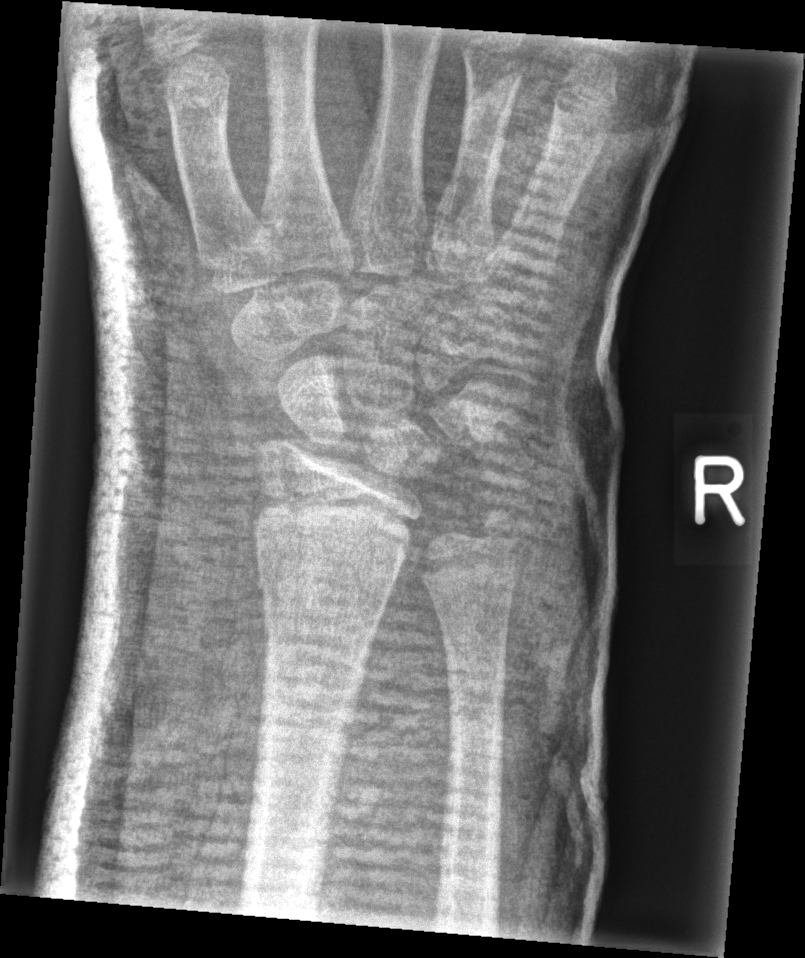

R plain radiograph of the wrist; PA/AP view; age 9.7 y, girl; in cast; 115.9 mm image width
AO code = 23r-M/3.1; 23u-E/7
Fx = 2 @ 253,560,395,633; 472,502,526,556